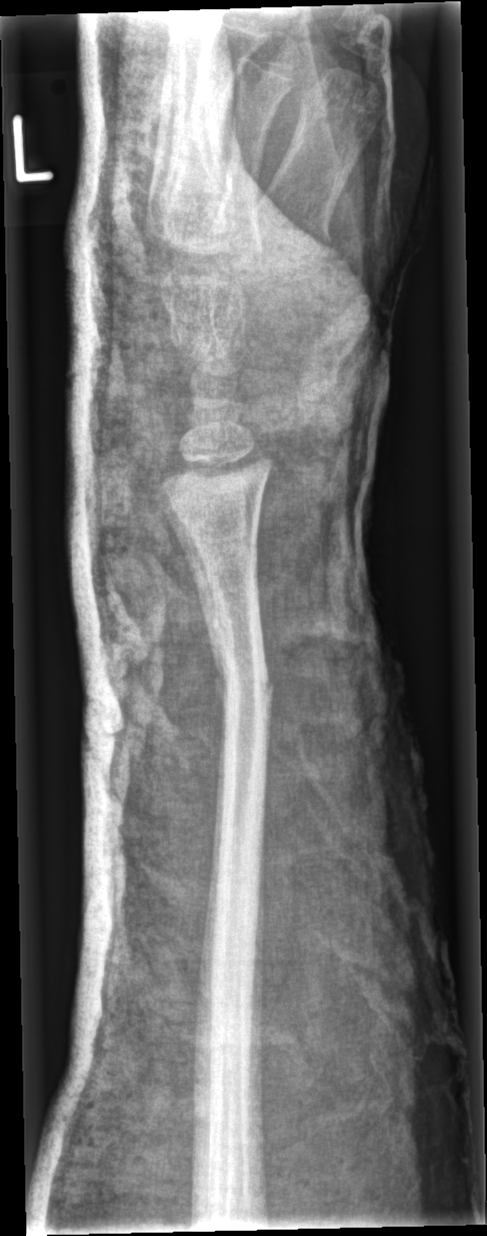 Lt wrist plain film | lateral | age 6.9 y, boy | imaged through cast —
FINDINGS — (bounding boxes in image-pixel xyxy) One Fx at <207,637>-<279,719>. AO code 23-M/3.1.